Lt wrist XR | PA view | 7.5y F | image size 529x1032
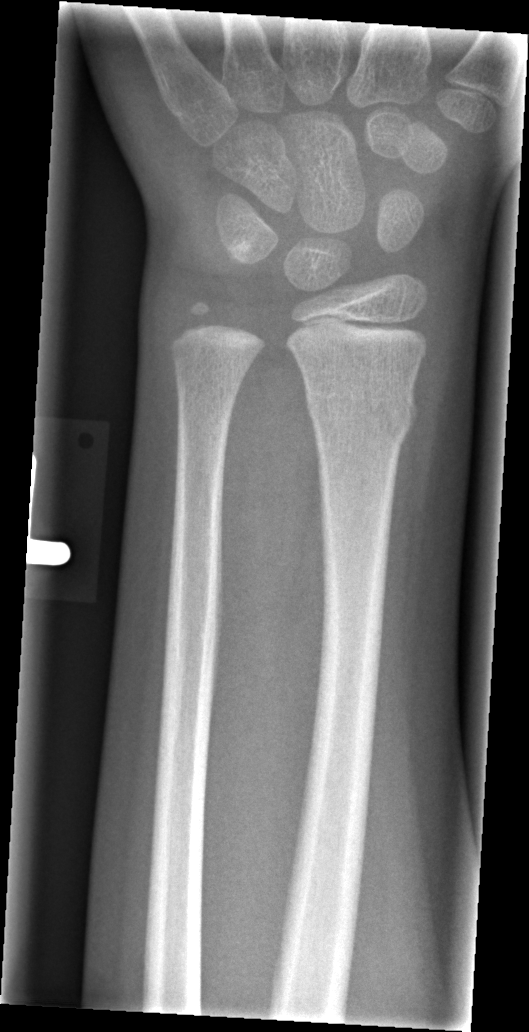 - One fracture at <303,387>-<421,442>.
- AO code 23r-M/2.1.